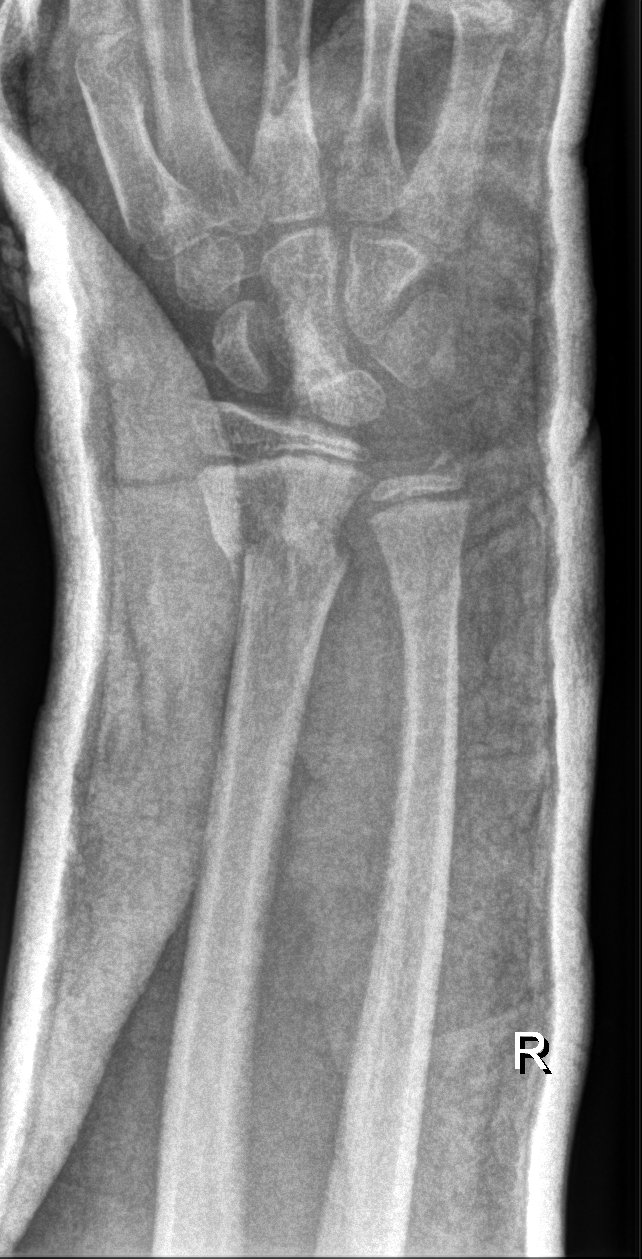 Rt wrist radiograph | PA/AP projection | boy, 10.8 yo.
- AO code 23r-M/3.1; 23u-M/2.1; 23u-E/7.
- Bone fracture: <210,503>-<355,598>; <384,556>-<466,615>; <411,437>-<474,492>.